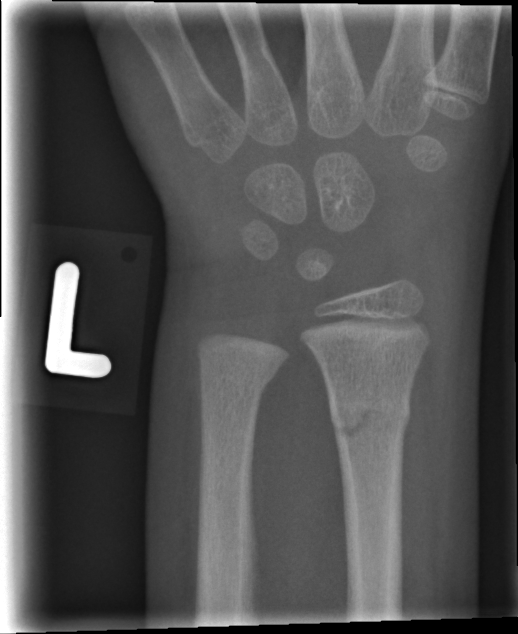

Posteroanterior view; left wrist X-ray; 6.1-year-old boy; 74.6 mm image width.
{
  "fracture": "2 @ 324,380,415,444\n  196,348,284,401"
}